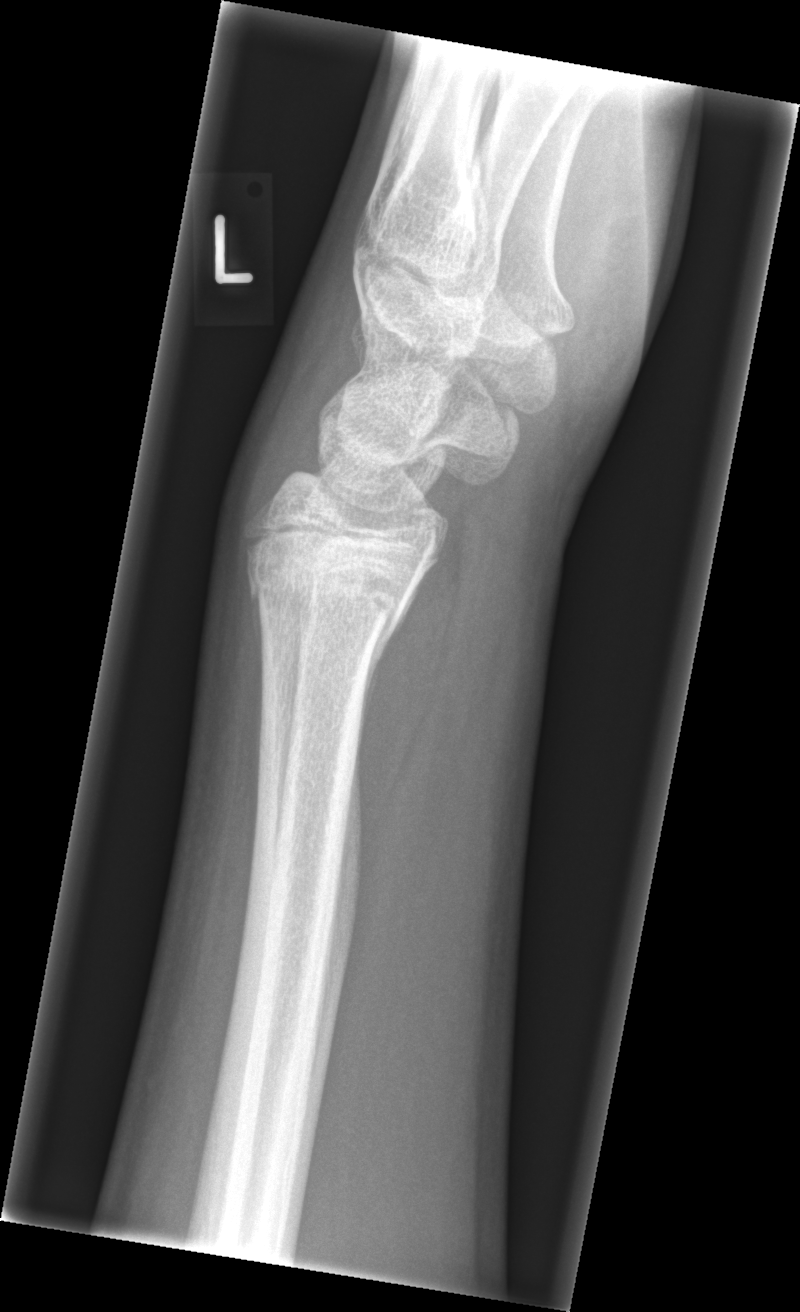
L wrist plain film · lat projection · 16.8-year-old male · follow-up study · 115.2 mm image width.
Fx: 1 @ [x1=242, y1=528, x2=441, y2=648]
AO/OTA: 23r-M/3.1; 23u-E/7